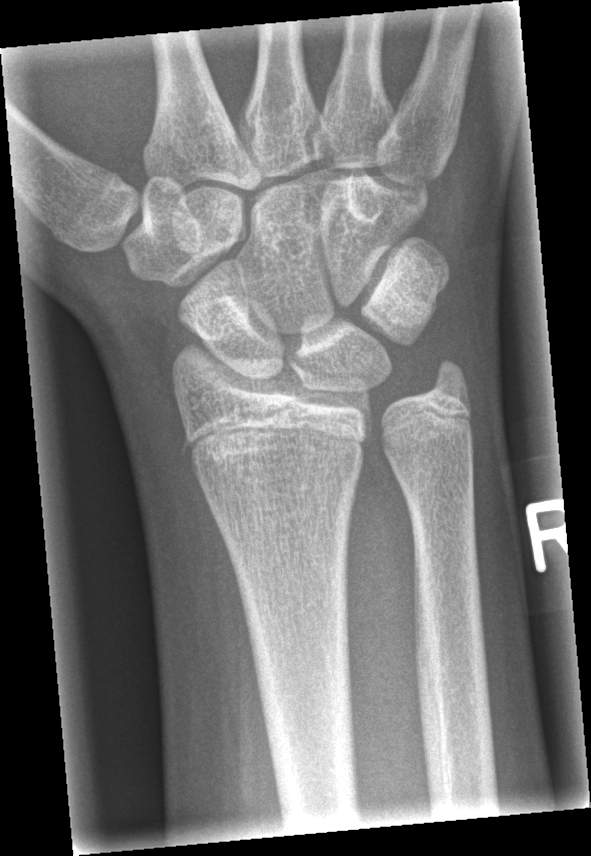
Rt wrist plain film, PA view
Fracture = none labeled